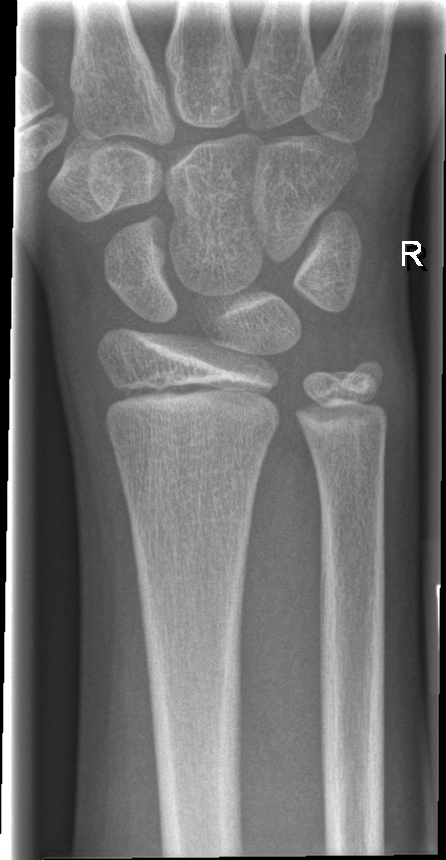

Right wrist XR; posteroanterior; male, 11.9 yo; presentation radiograph; diagnosis uncertain; Siemens
Findings: No fracture annotation.